Lateral | Rt wrist plain film 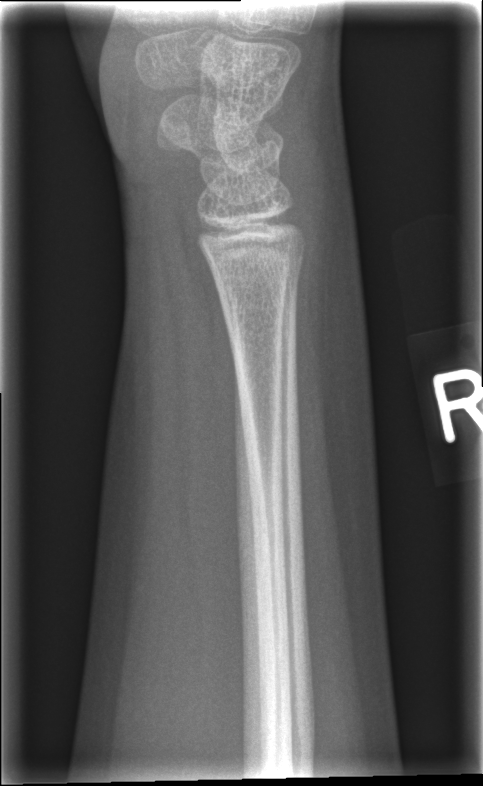

Fracture: none labeled